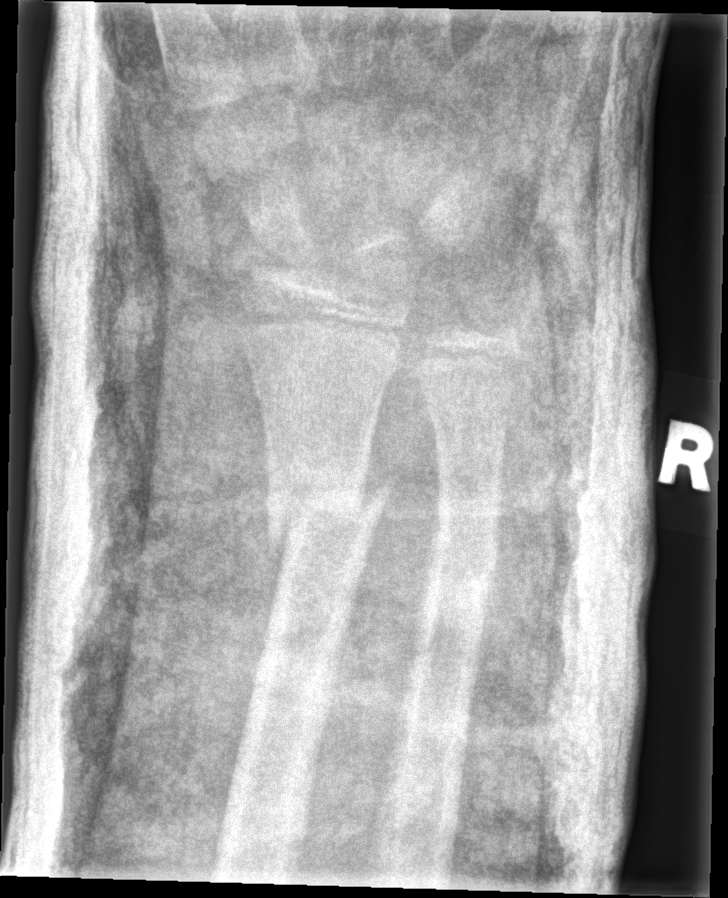
Right wrist X-ray | frontal view | in cast
Bone fracture: <258,455>-<391,552> <417,516>-<502,605>.